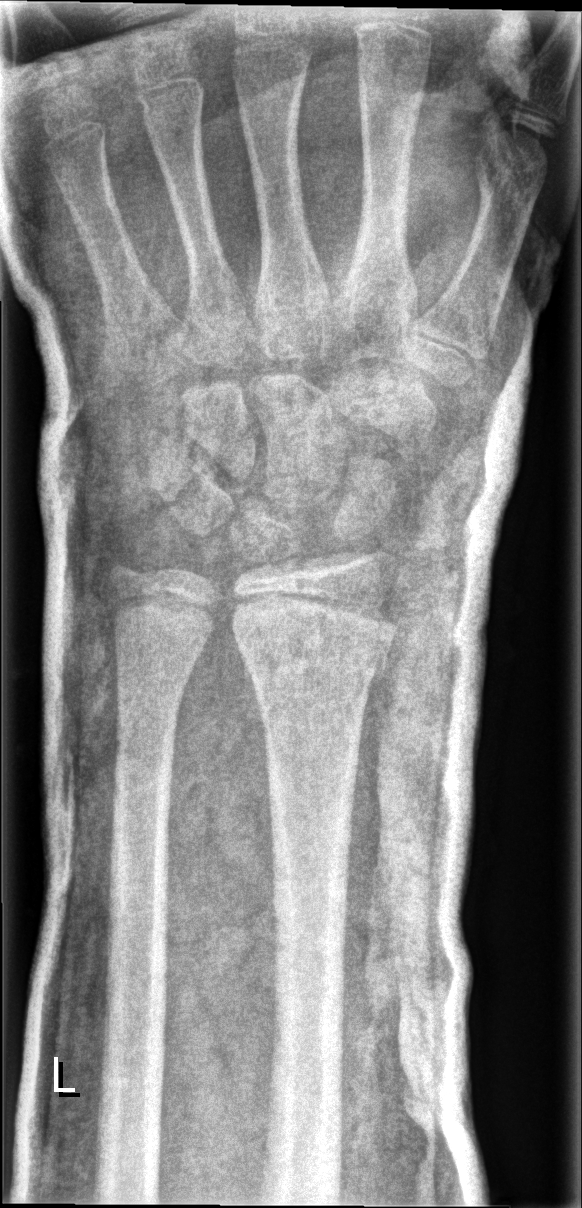
Lt wrist X-ray; PA projection; 12.1-year-old male; 582x1208:
Bone fracture: (left=235, top=624, right=400, bottom=689).